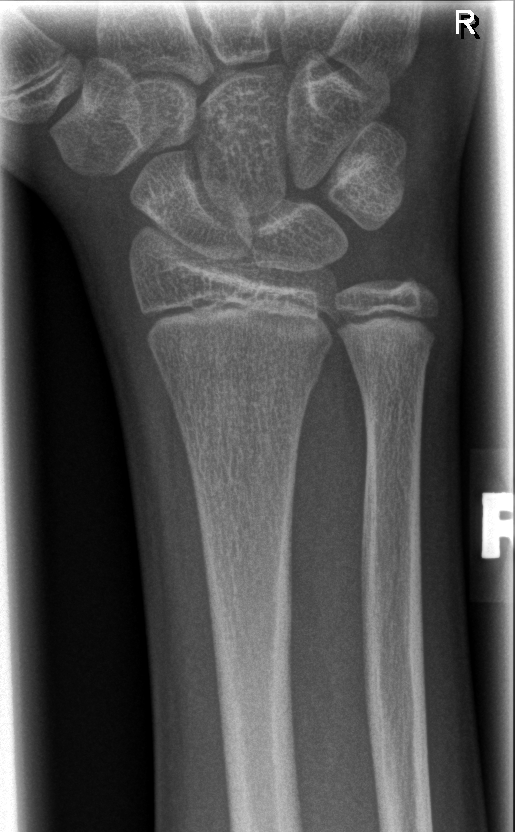

Right wrist X-ray; frontal projection; image size 515x832:
(boxes as x1,y1,x2,y2 (top-left / bottom-right, pixel units))
bone fracture = 160 354 327 405